R wrist XR, posteroanterior projection, age 7.3 y, boy, acquired on Siemens.

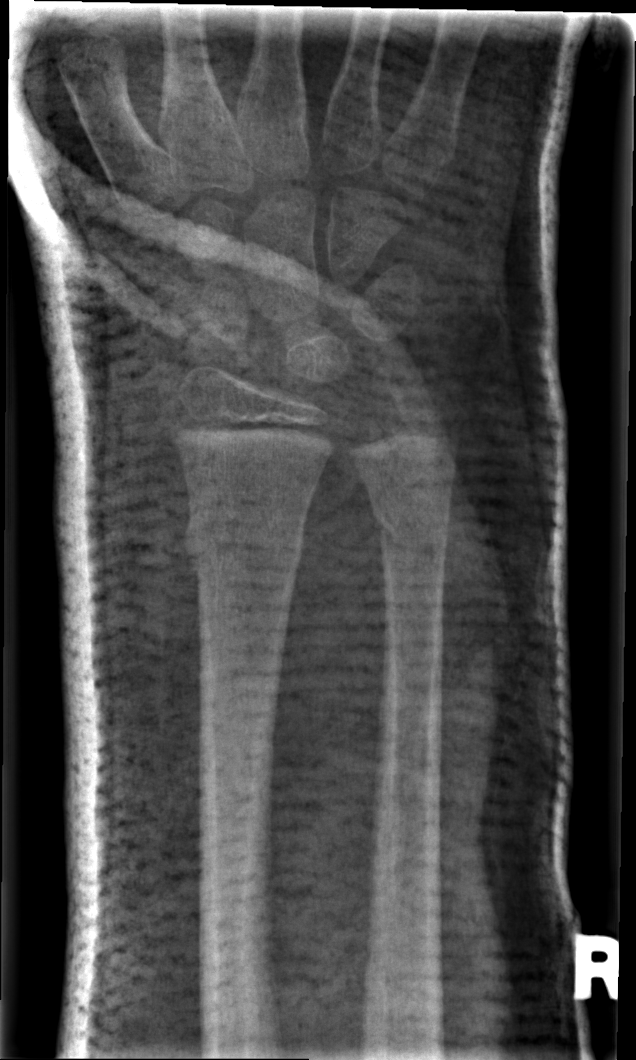

(coordinates are [x1, y1, x2, y2] in image pixels)
Q: Any fracture seen?
A: Fracture identified at bbox(179, 496, 307, 578), bbox(371, 493, 454, 564)